Right wrist plain film | posteroanterior view | girl, 16.8 yo:

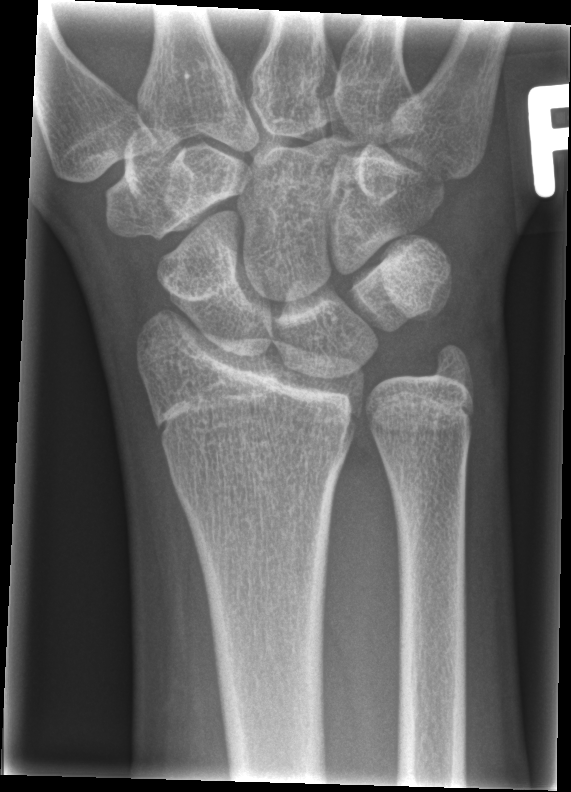

  fracture: none labeled